Lat | Lt wrist plain film | follow-up | 460x1057:
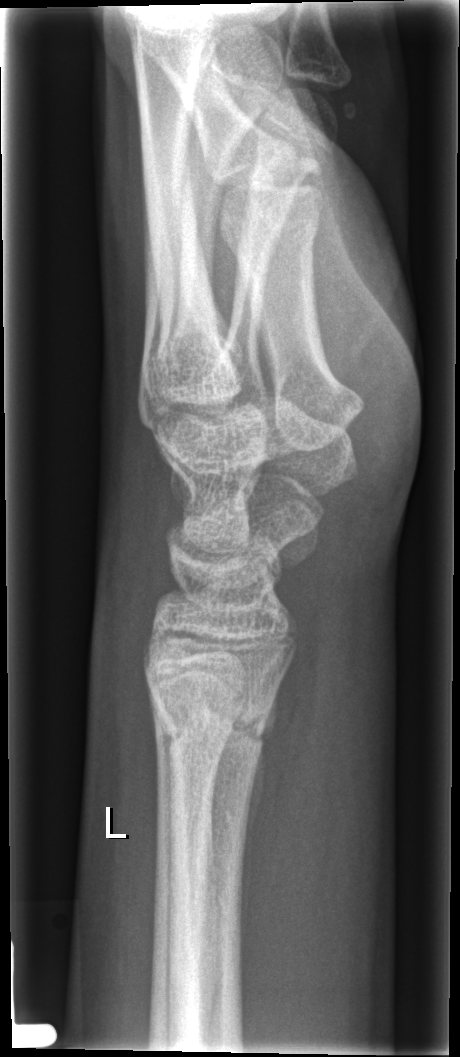

fracture: (left=148, top=693, right=279, bottom=757)
osteopenia: present
periostealreaction: (left=238, top=684, right=279, bottom=956)
ao: 23r-M/3.1; 23u-E/7